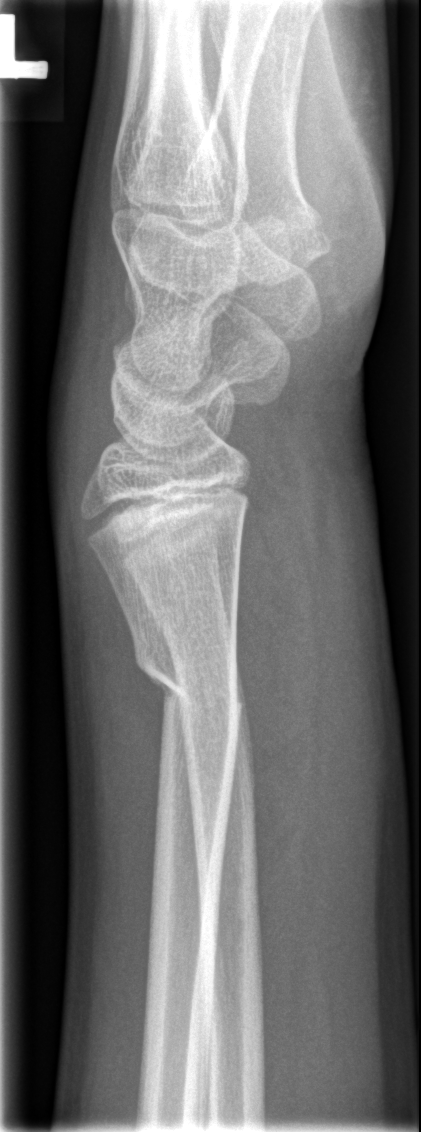 L wrist radiograph, lateral view, image width 60.6 mm:
Pronator sign = 1 @ (234, 468, 321, 917)
AO code = 23-M/2.1
Fx = (140, 624, 249, 733)